PA view; Lt wrist radiograph; age 12.4 y, male; 560 x 1300 px —

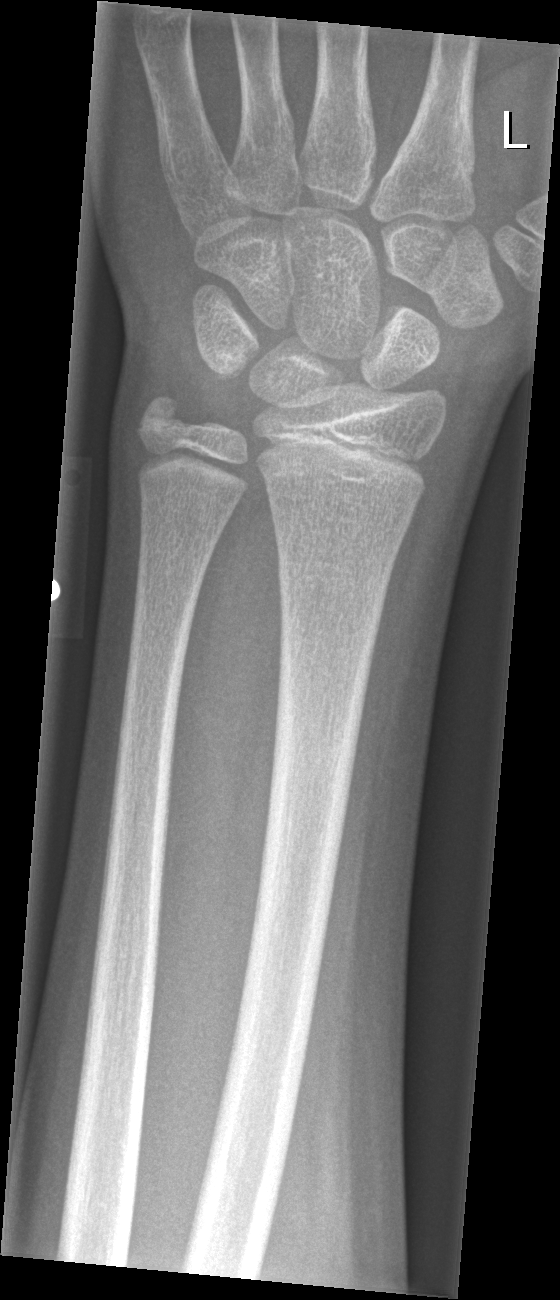
Pixel coordinates, top-left origin, xyxy. Two Fx at (275, 543, 395, 610), (131, 384, 191, 447).